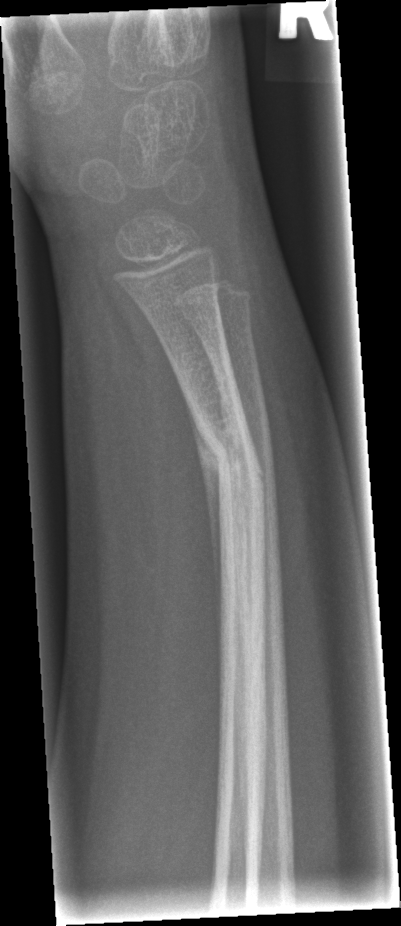
Lat; right pediatric wrist radiograph; 6.4y F:
One Fx at [x1=192, y1=411, x2=269, y2=503].
AO/OTA classification: 22r-D/4.1; 23u-M/2.1.
Periosteal reaction identified at [x1=184, y1=400, x2=222, y2=645].
Decreased bone density (osteopenia).